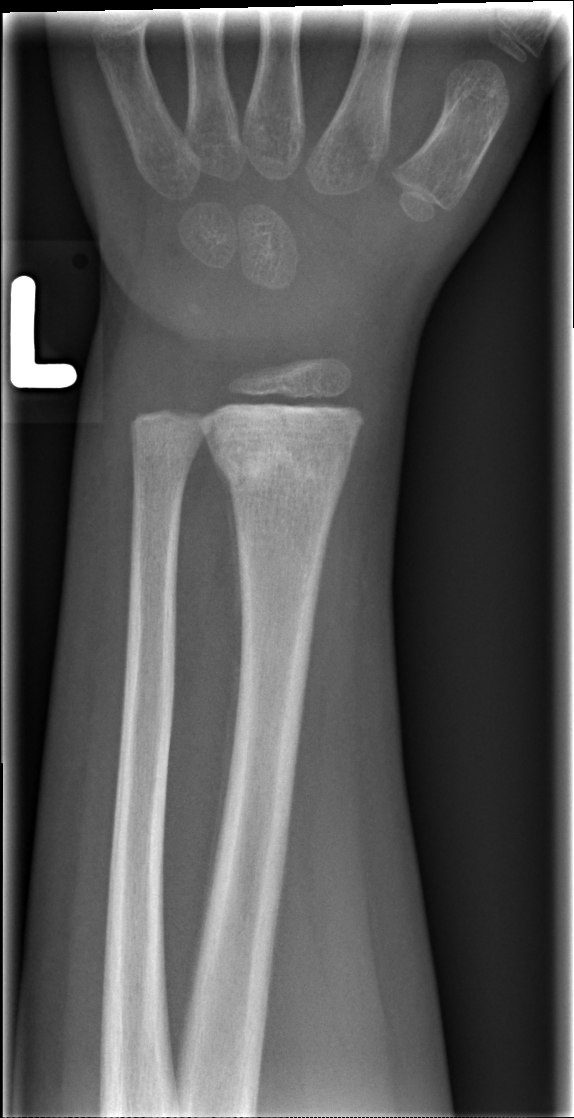

Left plain radiograph of the wrist, AP projection, 5.4y M, image 82.7 mm wide, 574x1118:
Q: Locate any fractures.
A: Bone fracture — (left=210, top=429, right=358, bottom=502)
Q: Locate any periosteal reaction.
A: Periosteal reaction identified at (left=203, top=460, right=247, bottom=929)